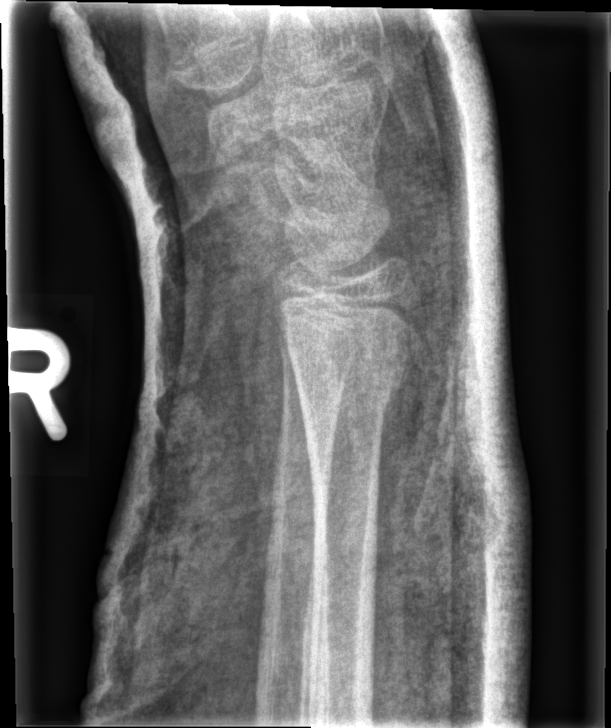
Rt wrist plain film | lateral projection | 12-year-old female | cast present —
Boxes as x1,y1,x2,y2 (top-left / bottom-right, pixel units).
Bone fracture — (294, 342, 406, 411).
AO/OTA classification: 23r-M/2.1; 23u-E/7.